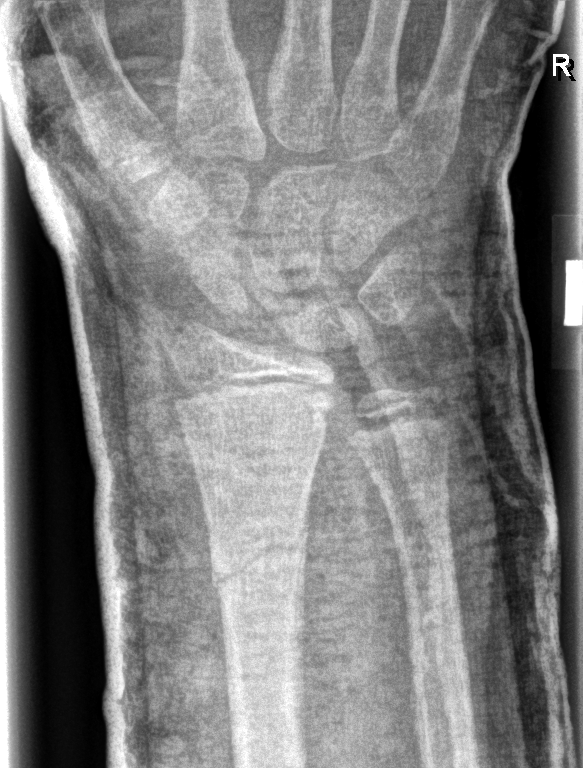 PA view | Rt wrist X-ray | 10.1y M | in cast
• Pixel coordinates, top-left origin, xyxy.
• Fracture identified at (left=205, top=517, right=313, bottom=597).
• AO/OTA classification: 23r-M/3.1.